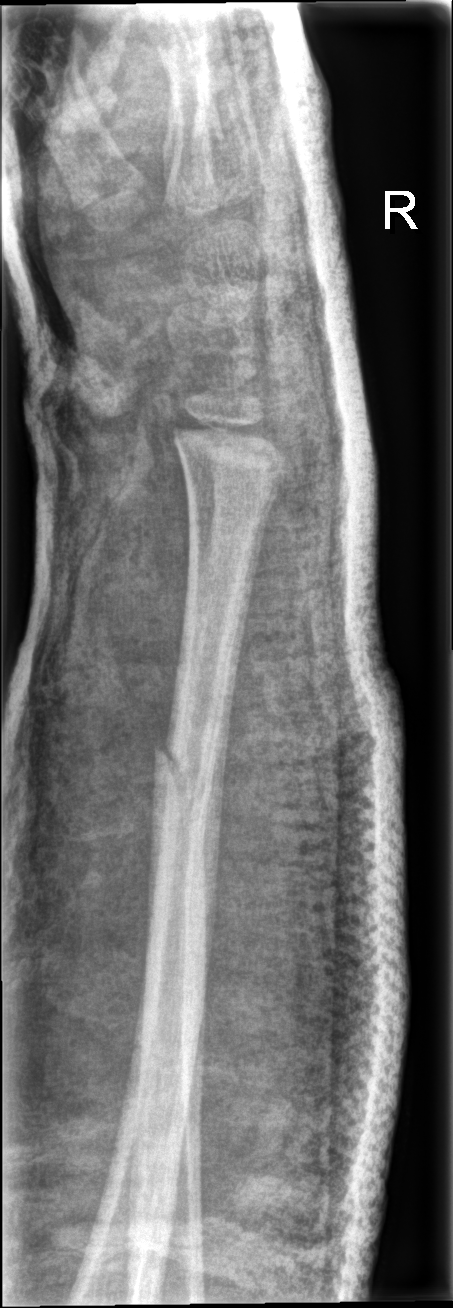 Rt plain radiograph of the wrist | lat | in cast | Siemens.
Fx identified at [x1=154, y1=718, x2=229, y2=814].